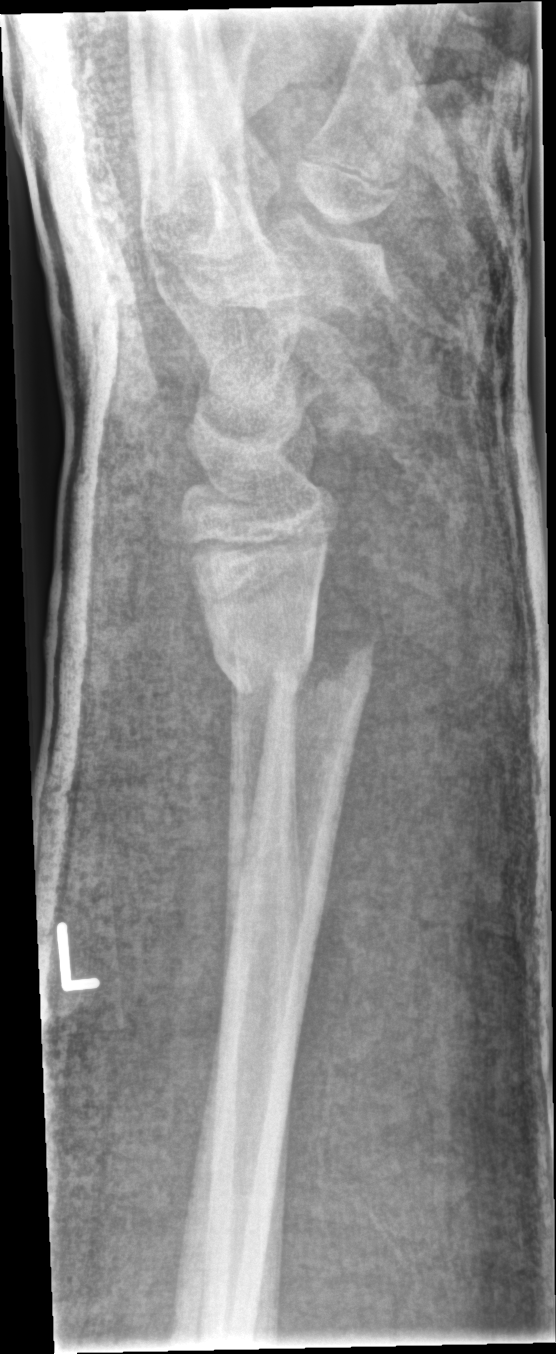 Left wrist radiograph, lateral, 556 by 1354 pixels
Q: Fracture present?
A: One bone fracture at (205, 611, 380, 709)